PA projection; L pediatric wrist radiograph; age 8.5 y, girl:
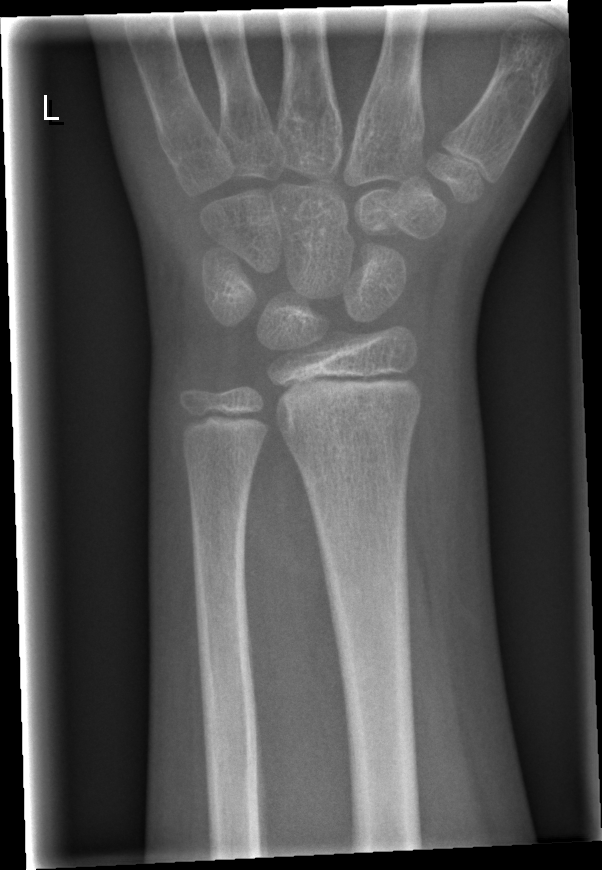
ao: 23r-M/2.1
fracture: present but not clearly seen in this view